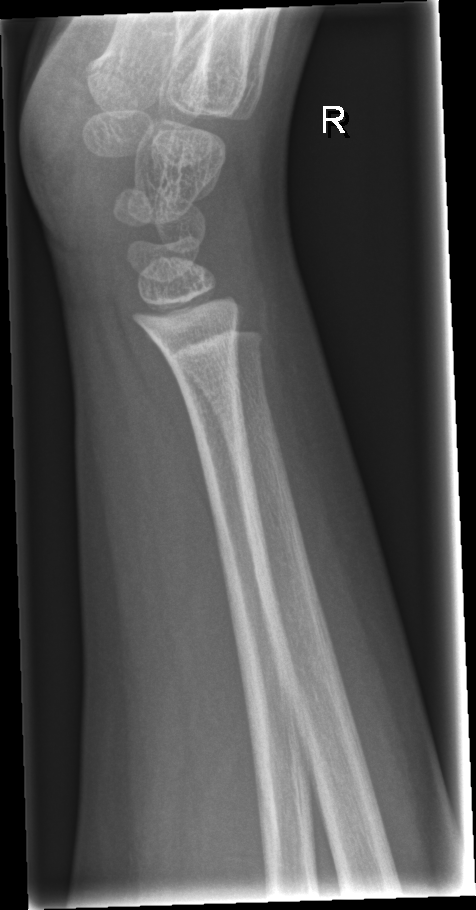

Right wrist X-ray | lat | pediatric patient (male, age 5.2) | initial study | Siemens:
FINDINGS: No fracture bounding box.